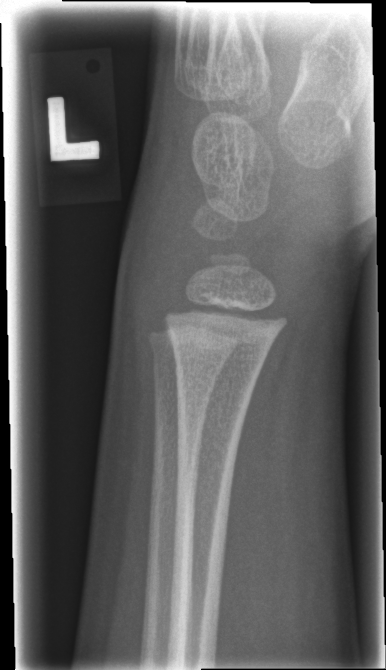

Lateral view, left wrist XR, detector: Siemens, 386x670:
Findings: No fracture annotation.